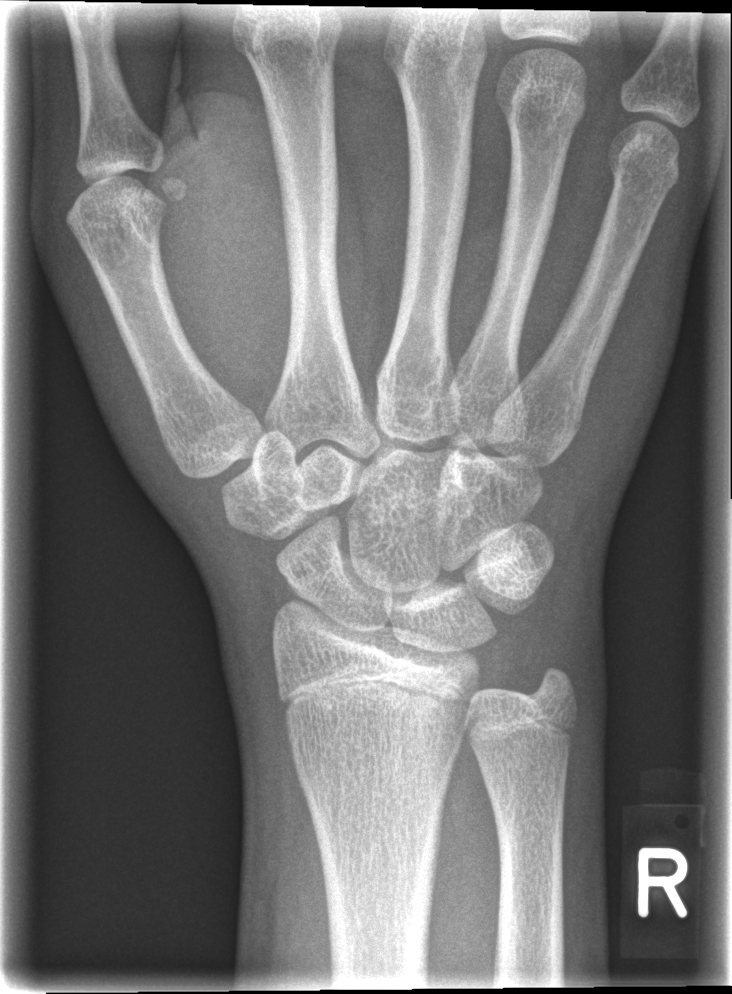

R wrist XR, PA/AP, 105.4 mm image width, 732 by 994 pixels —
{
  "fracture": "none labeled"
}